AP projection; Rt plain radiograph of the wrist; age 1.8 y, female; index exam; image size 533x566 — 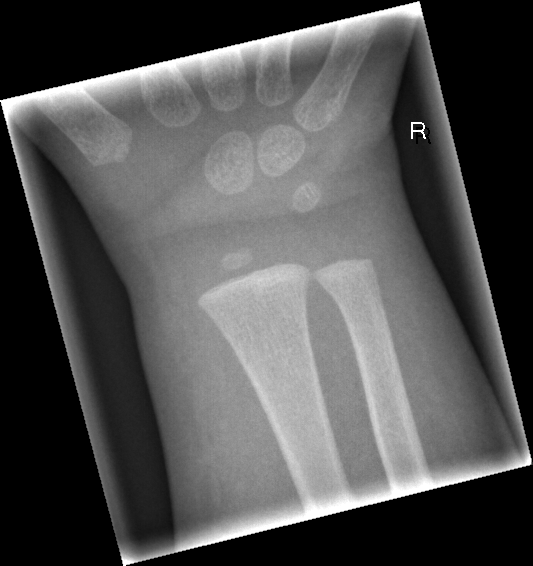

Fx = none labeled